L wrist radiograph, PA/AP view, girl, 13.3 yo, image width 82.4 mm, 572 x 854 px: 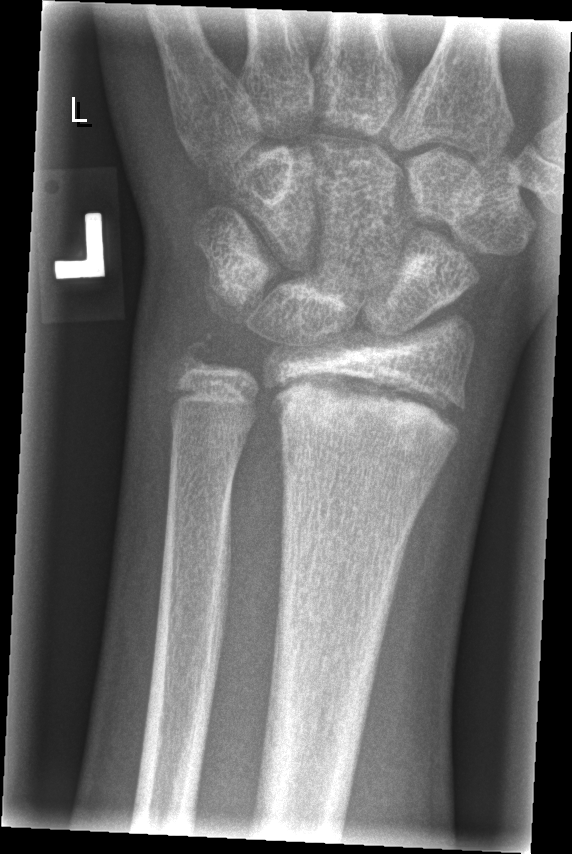

• Osteopenic.
• AO code 23r-E/2.1; 23u-E/7.
• Two Fx at 268 371 469 450; 163 328 223 383.